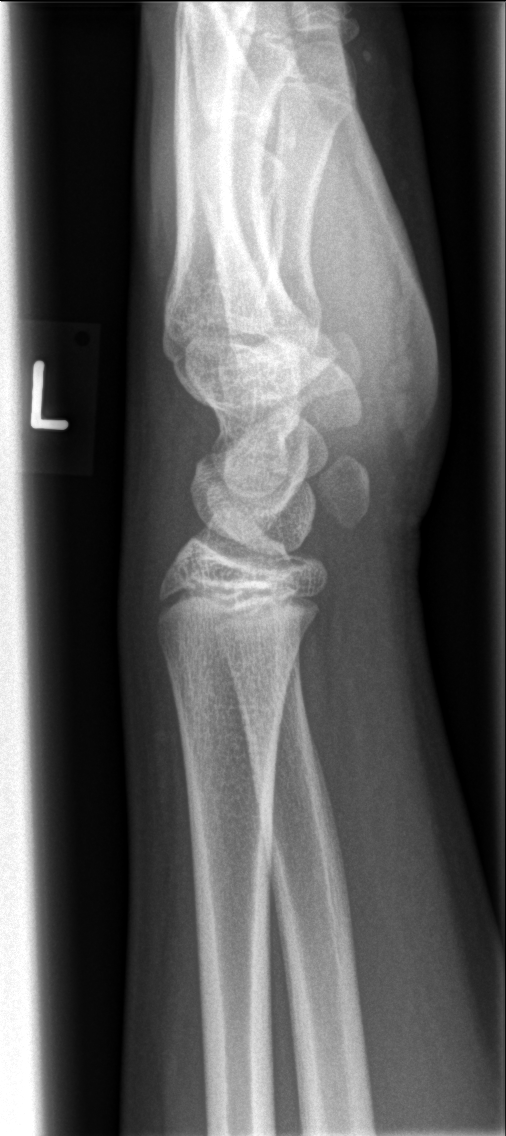
Left pediatric wrist radiograph, lateral, 12.1-year-old female, presentation radiograph, Siemens
No fracture annotation.